Left wrist radiograph; frontal view; pediatric patient (girl, age 4.2); 498 x 680 px.

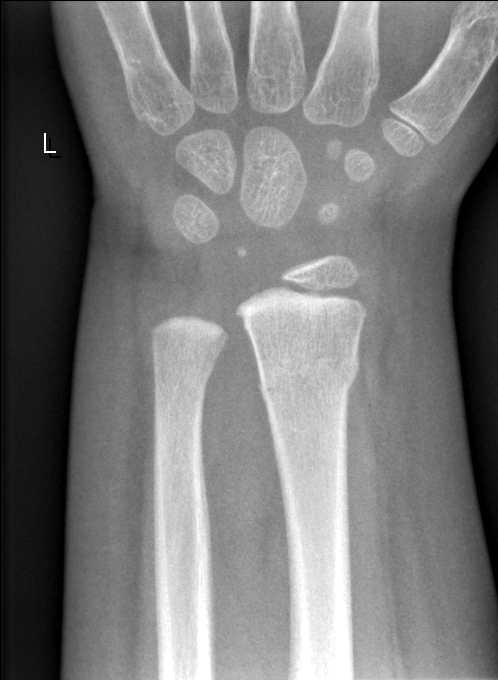
Fx: 2 @ [253, 347, 362, 401] [149, 356, 219, 396]
AO classification: 23-M/2.1